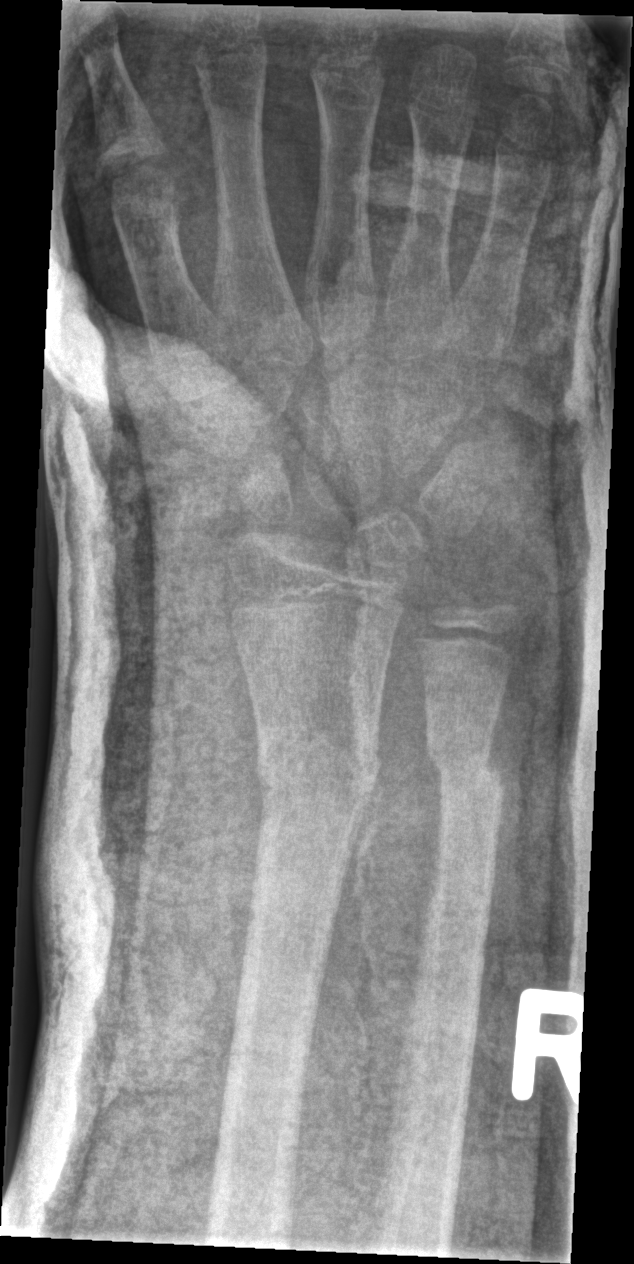 Frontal, R plain radiograph of the wrist, 9.5y M, in cast.
FINDINGS: (pixel coordinates, top-left origin, xyxy) Fractures — [x1=255, y1=726, x2=381, y2=810]; [x1=422, y1=728, x2=510, y2=805].